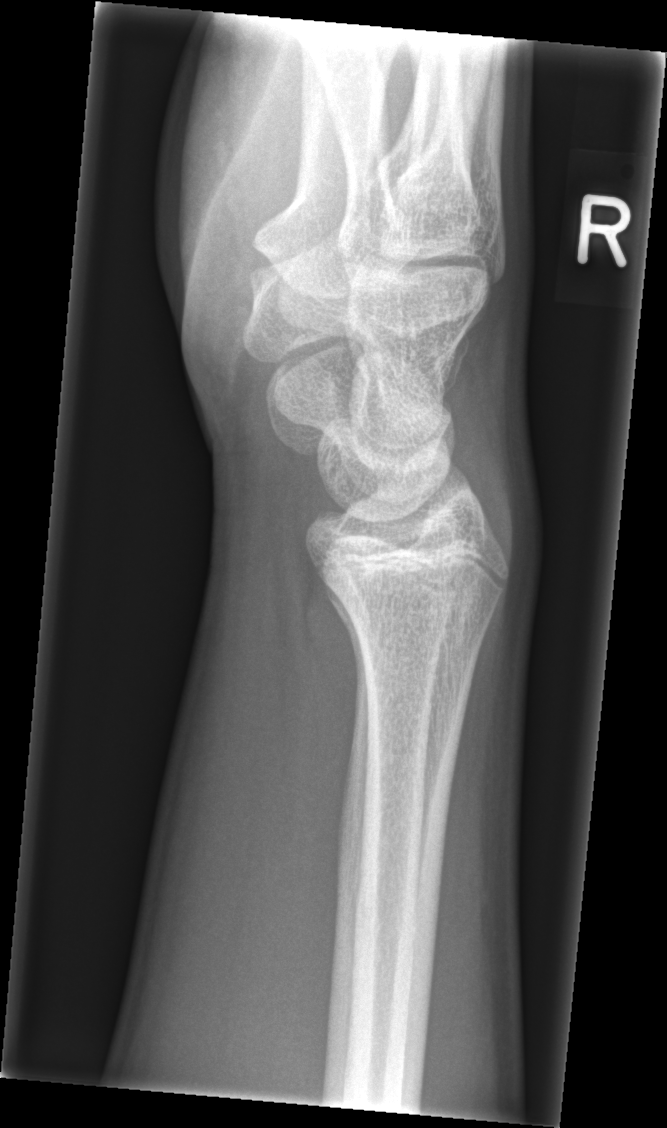

Lateral projection, right plain radiograph of the wrist, 16.5y M, detector: Siemens:
FINDINGS: No Fx annotated.